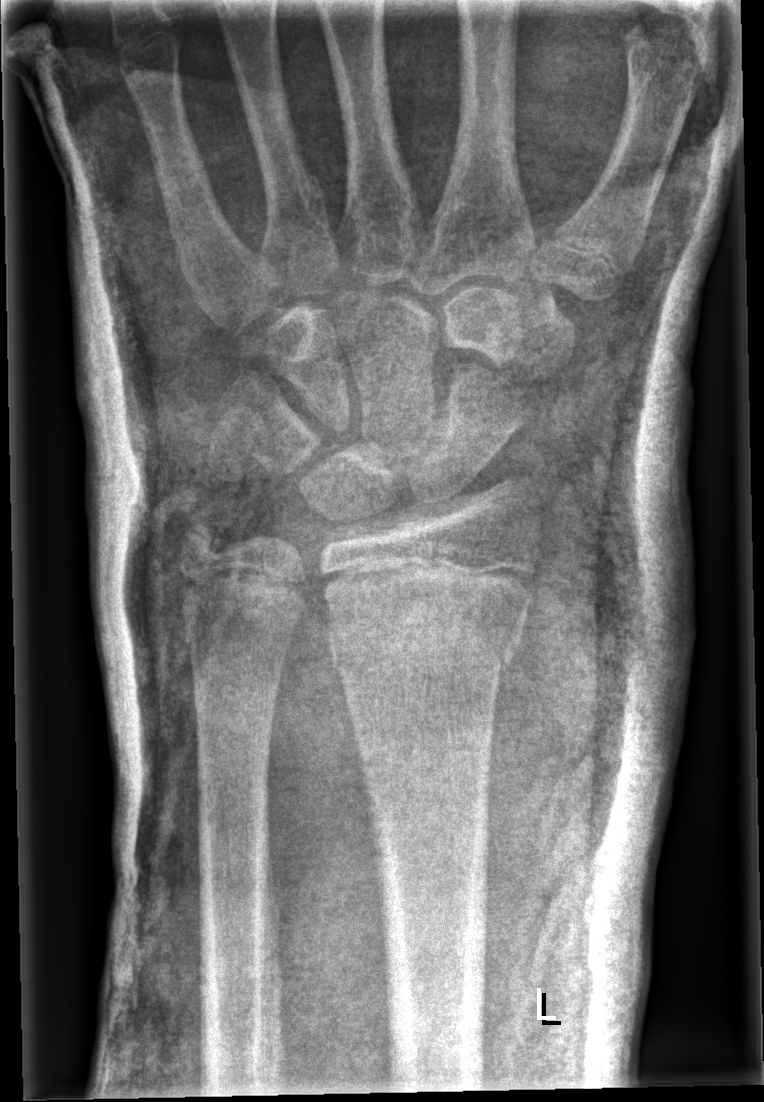

Lt wrist XR | AP view | subsequent exam | imaged through cast | 110.0 mm image width
Bone fracture identified at <325,544>-<534,685>, <175,510>-<238,571>. Fracture classified AO/OTA 23r-M/3.1; 23u-E/7.